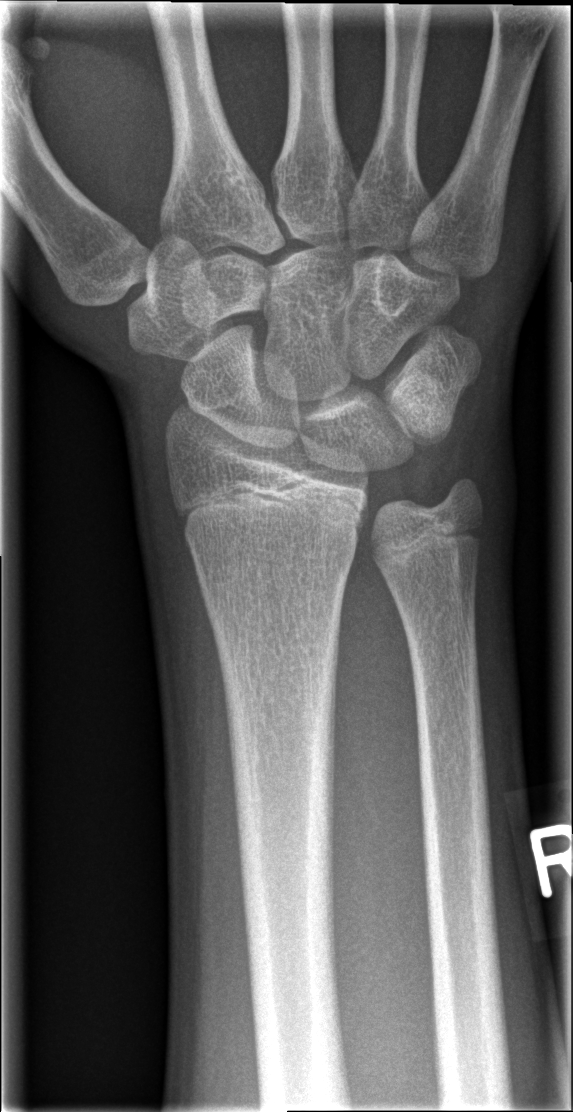

AP · right wrist pediatric wrist radiograph.
No fracture annotation.